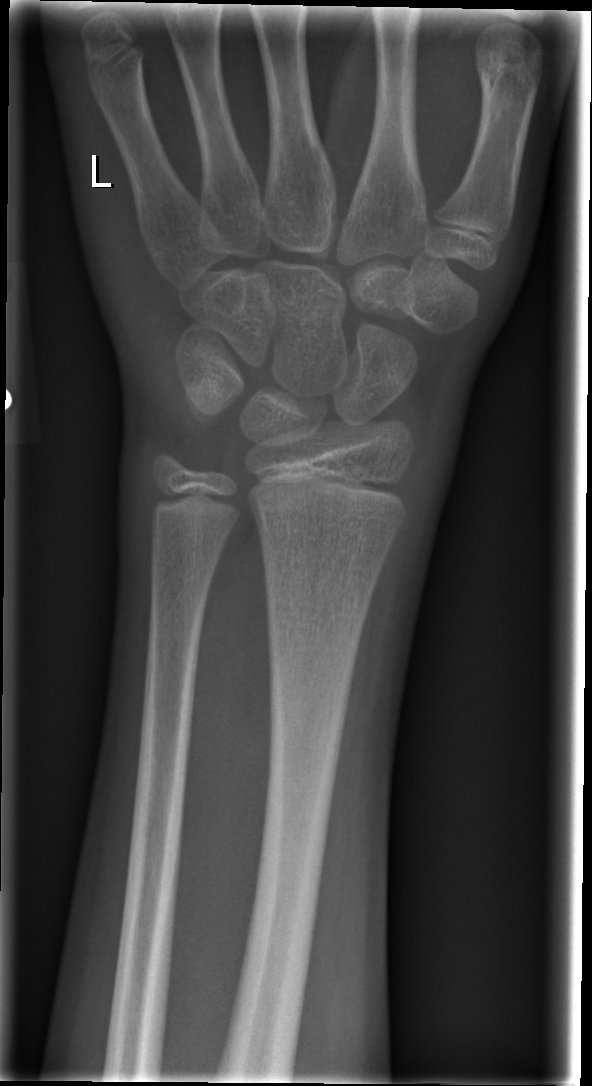 Left wrist XR; posteroanterior projection —
Fracture: none labeled.